Left wrist X-ray | posteroanterior | pediatric patient (male, age 12.5) —

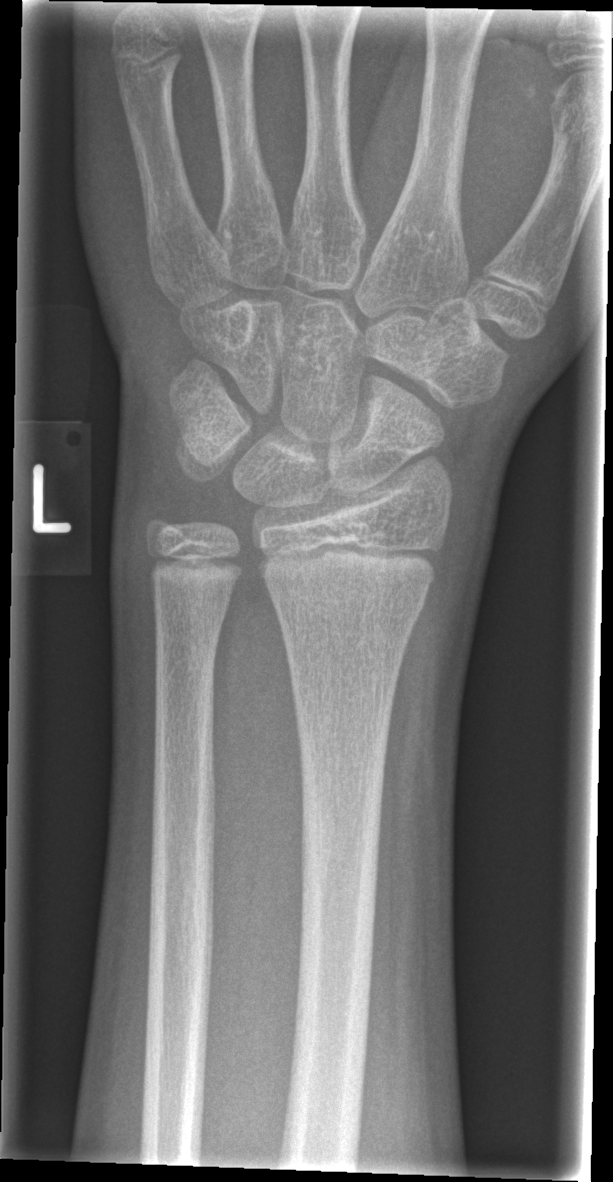

Bone fracture identified at (left=257, top=562, right=431, bottom=631).
AO code 23-M/2.1.